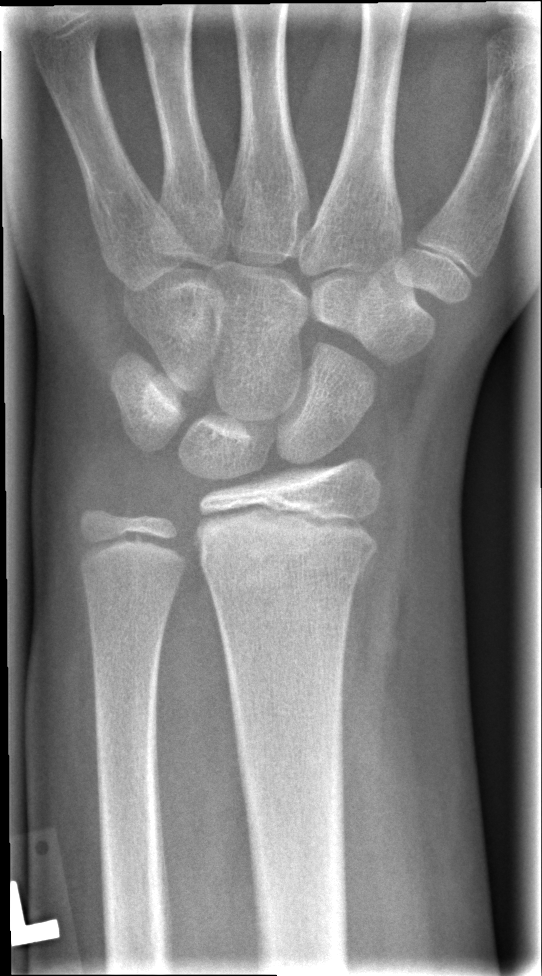 AP projection | left wrist X-ray | 8.9y M | 542 by 976 pixels:
AO code: 23r-E/2.1
Bone fracture: 188 505 378 584